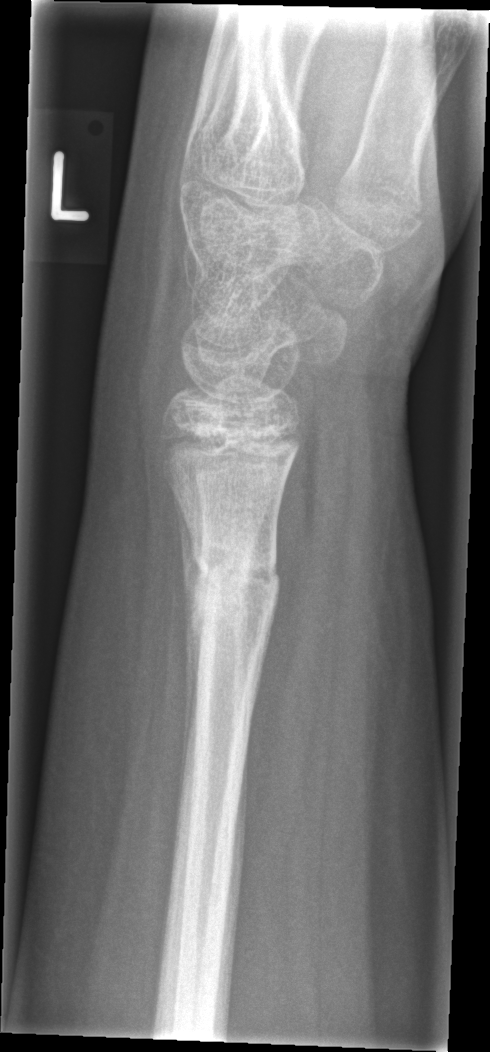 Lateral projection | L plain radiograph of the wrist.
FINDINGS: Periosteal new bone: (left=170, top=484, right=210, bottom=816). AO code 23-M/3.1. One Fx at (left=179, top=538, right=285, bottom=632).